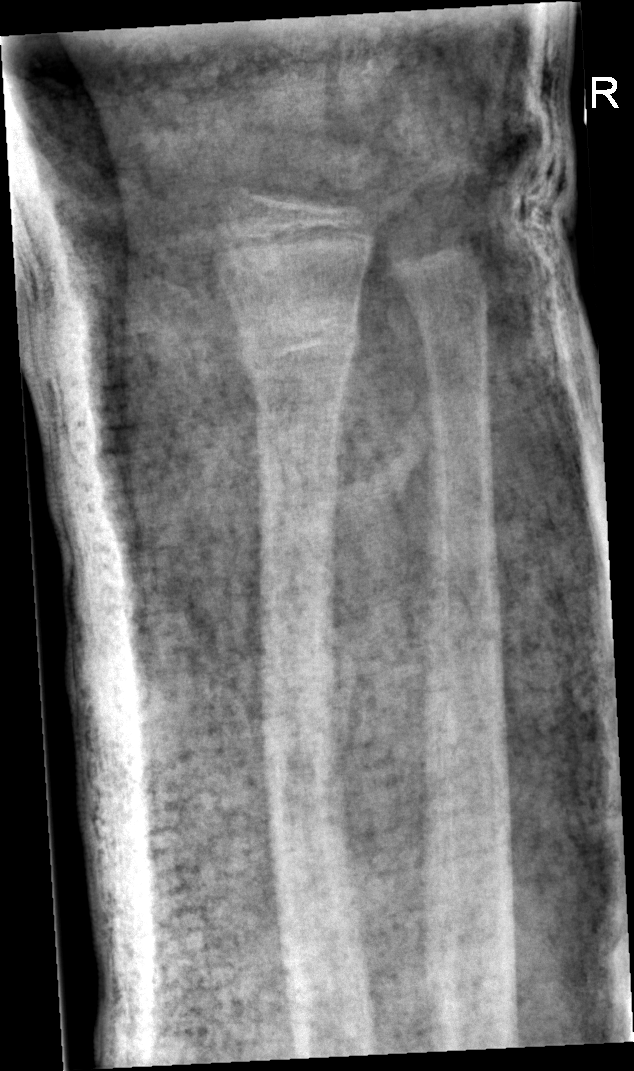

PA view | right wrist plain radiograph of the wrist | age 6.1 y, boy | in cast.
fracture: 2 @ 235 299 353 387 | 401 257 495 335